Left pediatric wrist radiograph, PA/AP projection, age 15.6 y, female —

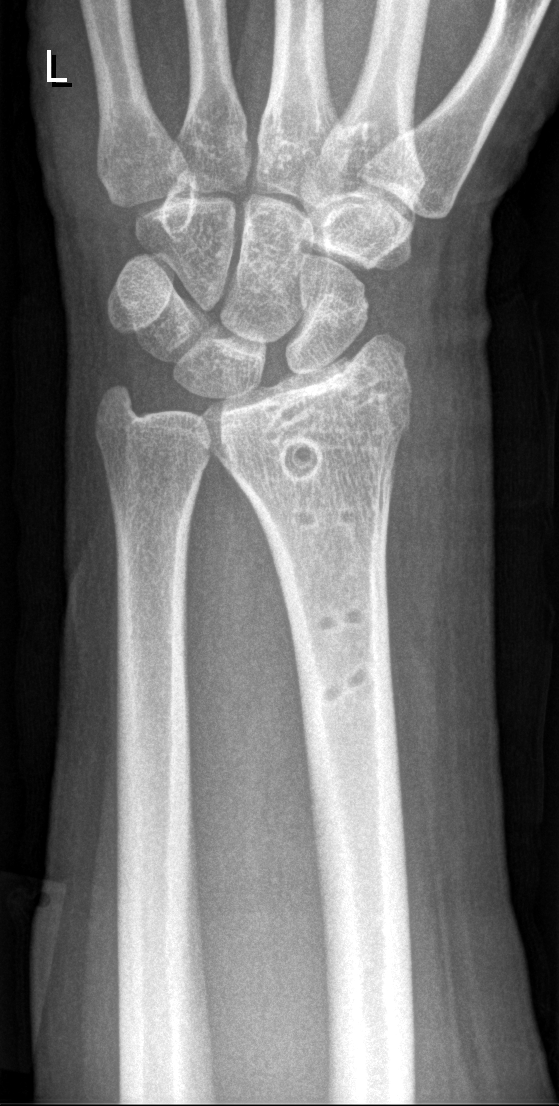 • No Fx annotated.
• Four bone variants at [250, 361, 396, 483], [286, 496, 382, 536], [303, 595, 379, 643], [318, 652, 375, 715].